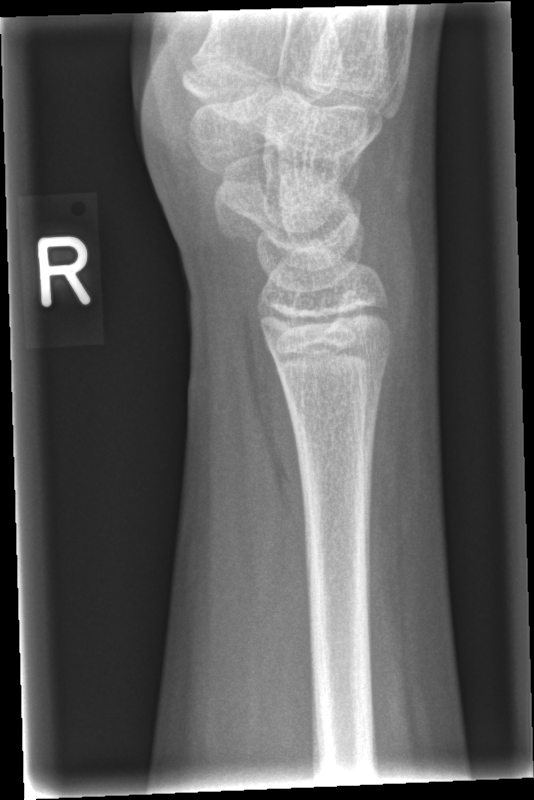

Right wrist XR | lateral | 10.9-year-old female | index exam | Siemens.
Fracture: none labeled.